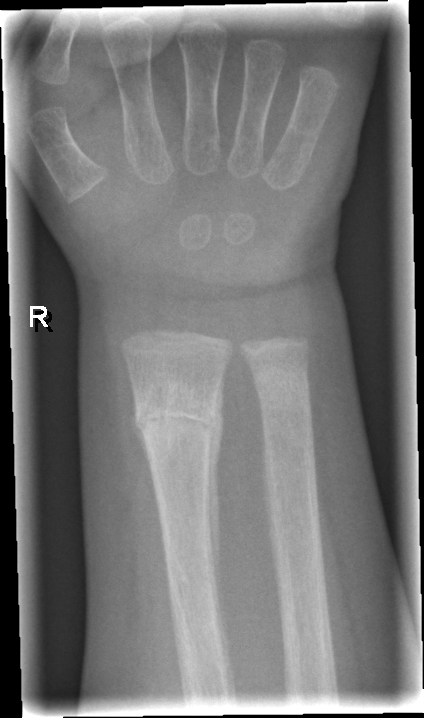

R plain radiograph of the wrist, AP projection
(pixel coordinates, top-left origin, xyxy)
AO code = 23r-M/3.1; 23u-M/2.1
Periosteal thickening = [205, 366, 230, 659], [130, 396, 157, 491]
Osteopenia = present
Bone fracture = [129, 383, 218, 451], [251, 367, 312, 410]